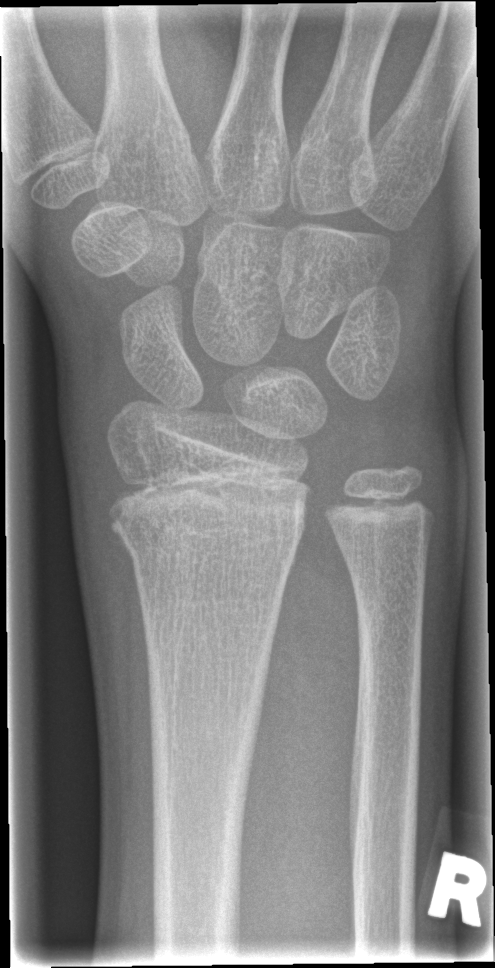
PA | R plain radiograph of the wrist | age 9.3 y, boy | presentation radiograph:
AO code: 23r-M/2.1
Fracture: 1 @ bbox(105, 476, 313, 564)